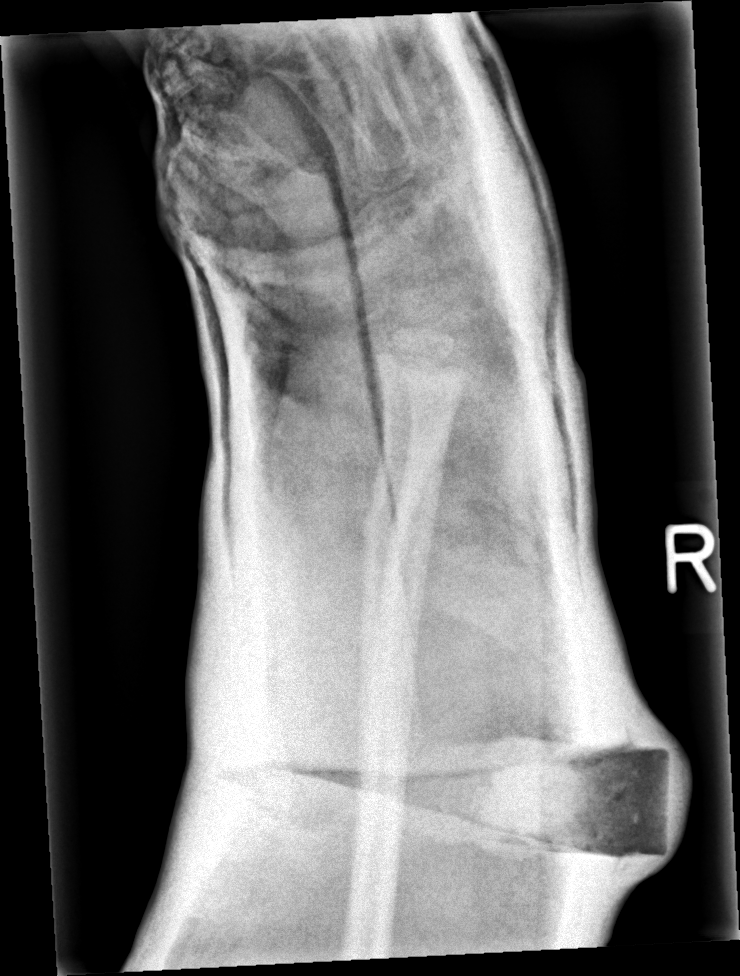
Right wrist X-ray · lat view · subsequent exam · acquired on Siemens · image width 106.6 mm
Boxes as x1,y1,x2,y2 (top-left / bottom-right, pixel units). AO/OTA classification: 23r-M/3.1. Fx — [355, 495, 417, 570].